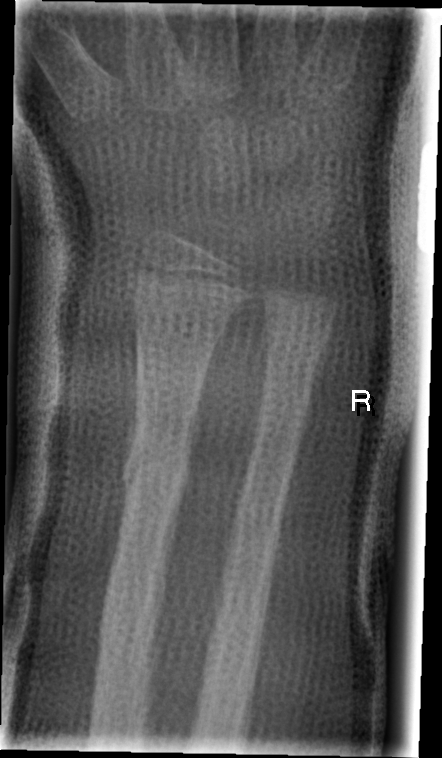
Rt wrist radiograph | AP view | pediatric patient (boy, age 3.1) | image 63.6 mm wide.
Bone fracture = (119, 441, 195, 505); (254, 322, 328, 367)